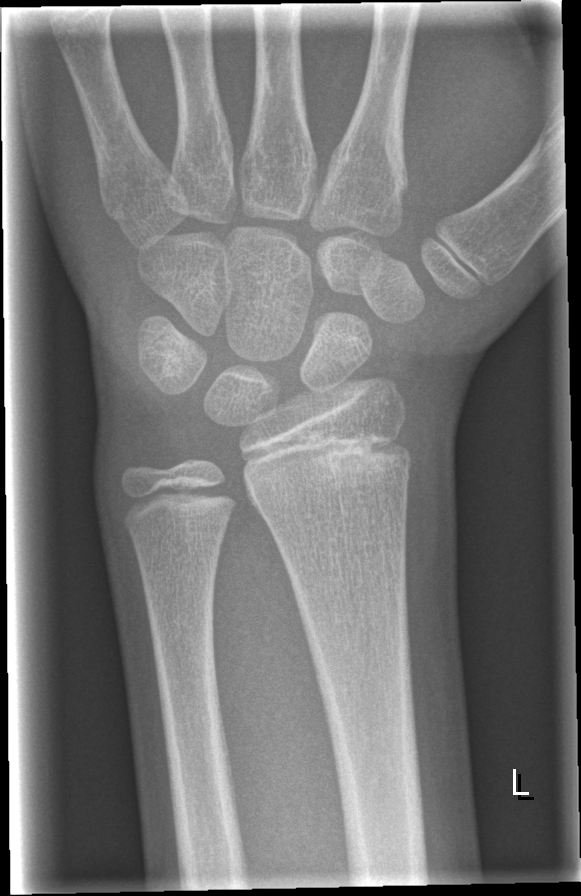
Left wrist radiograph · PA:
Fx: none labeled